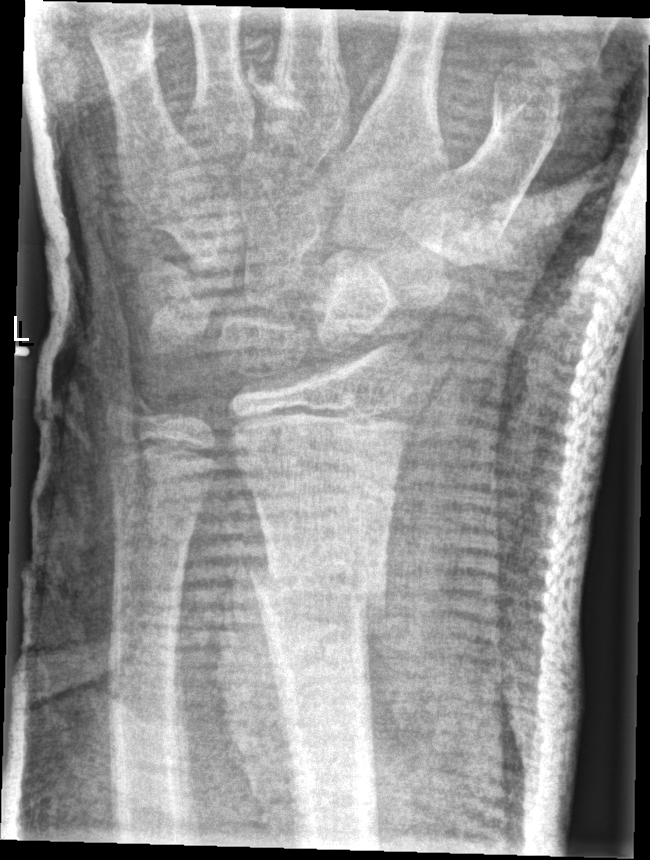 AP view | Lt plain radiograph of the wrist | cast present | 650x860
Findings: AO/OTA classification: 23r-M/3.1; 23u-M/2.1; 23u-E/7. Fx identified at 246 559 391 615 | 104 377 164 436.